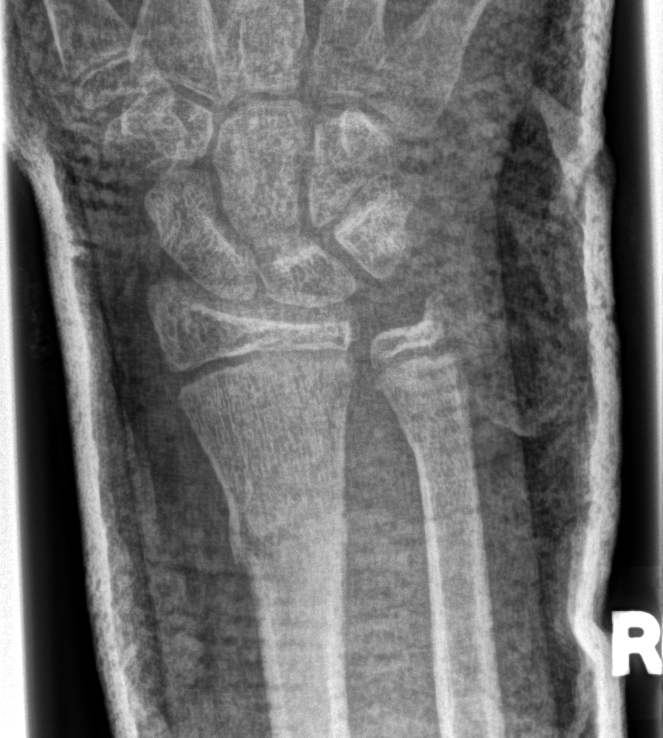 PA projection; R wrist radiograph; follow-up; imaged through cast; Siemens —
FINDINGS: Fracture: bbox(224, 485, 352, 581) bbox(405, 410, 477, 463). AO code 23r-M/3.1; 23u-M/2.1.